PA/AP | Lt pediatric wrist radiograph | follow-up study | cast present | 608 by 1082 pixels. 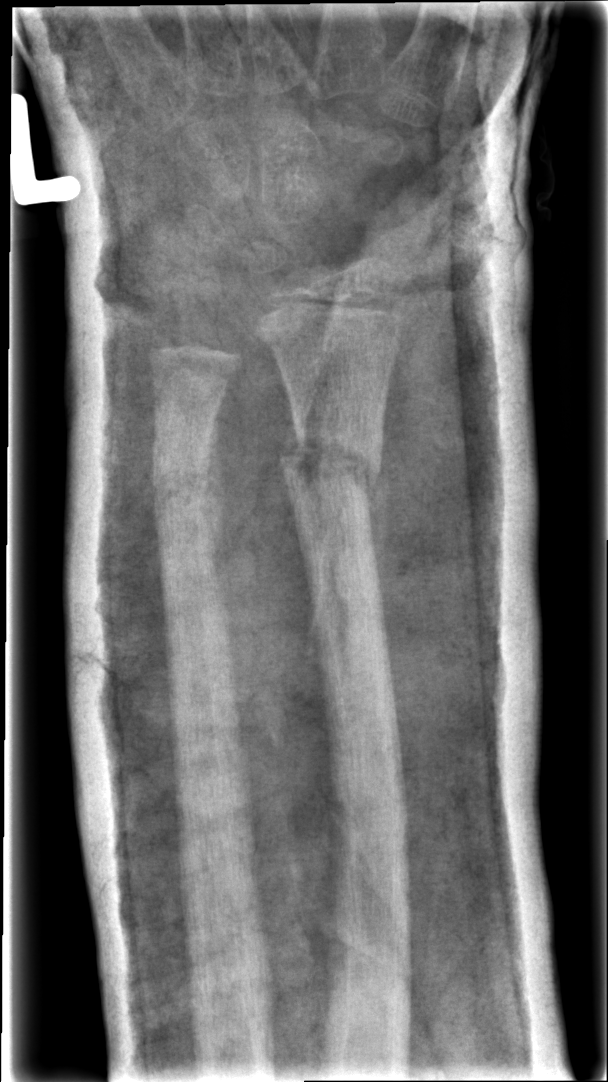
Bounding boxes in image-pixel xyxy. Fracture identified at <275,426>-<382,505>; <144,454>-<221,524>.